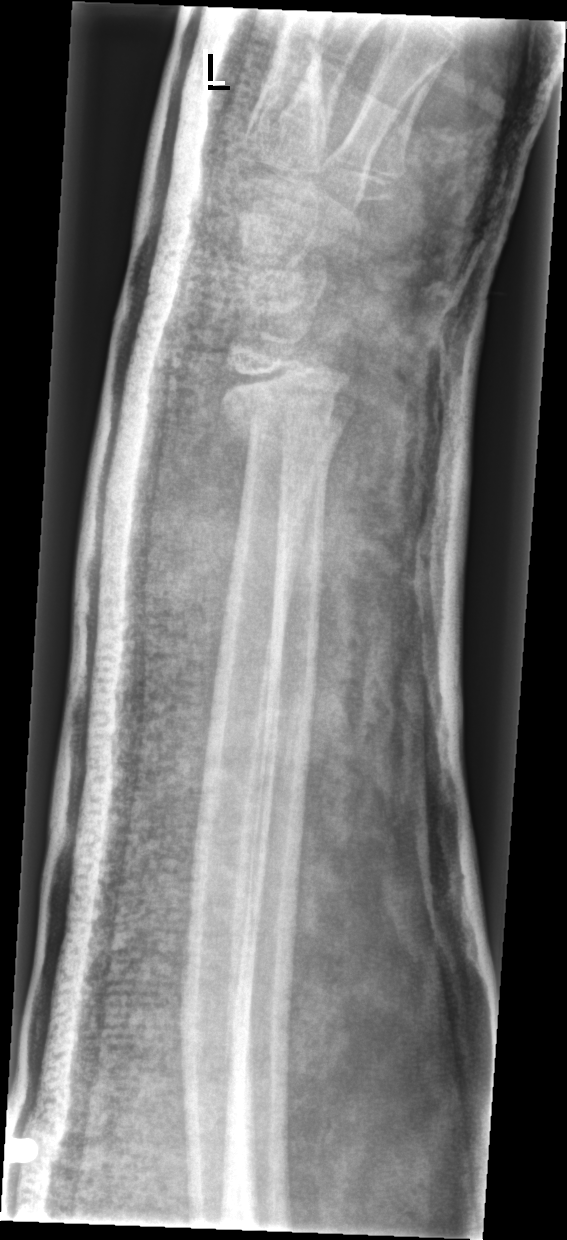
Lat view, left wrist XR, 9.3-year-old female, follow-up study, cast present, acquired on Siemens, 567x1240 —
Fracture: 218 383 346 457. Fracture classified AO/OTA 23r-M/3.1.